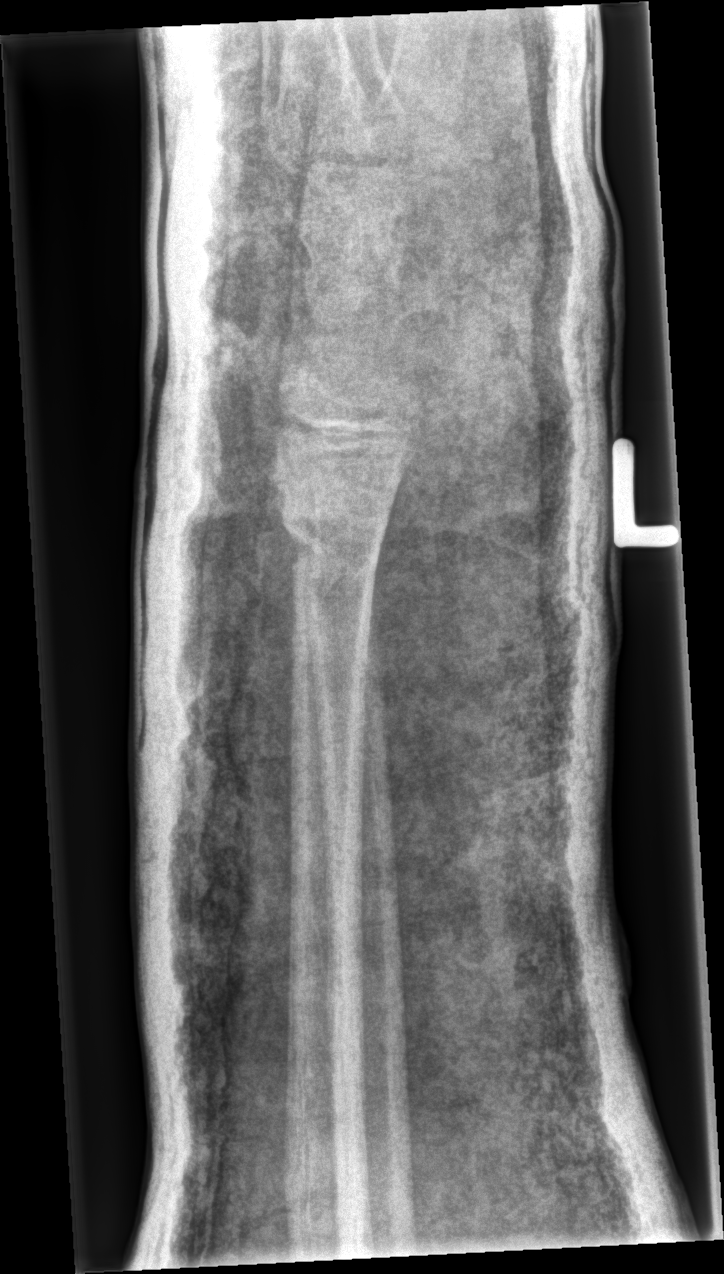
L wrist XR; lat projection; 10.6y M:
(boxes as x1,y1,x2,y2 (top-left / bottom-right, pixel units))
fracture: 271,483,388,590